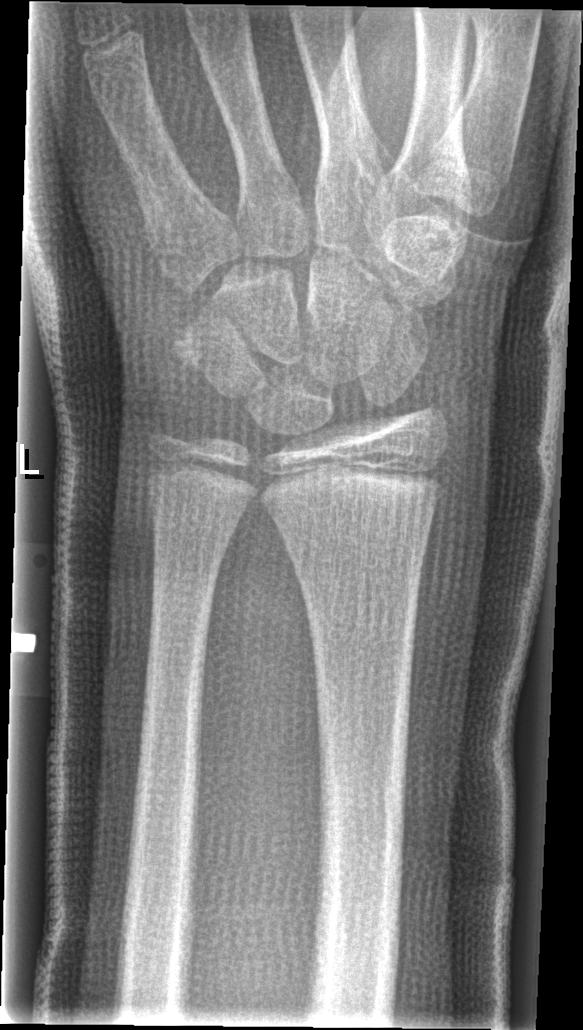 AP view · Lt wrist X-ray · imaged through cast · 583 by 1030 pixels.
No Fx annotated.